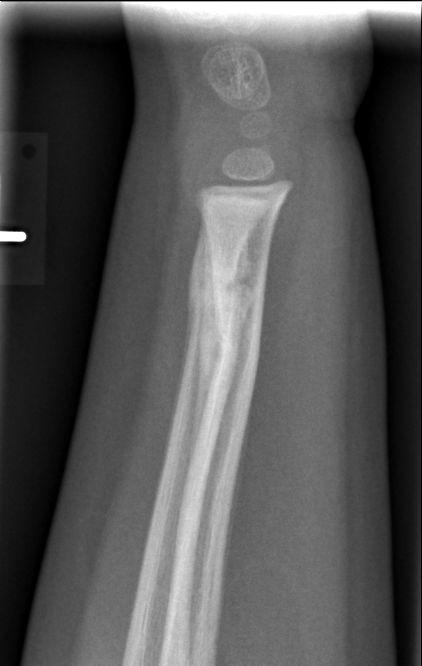 Lt plain radiograph of the wrist; lateral projection; age 1.8 y, girl; Siemens.
(pixel coordinates, top-left origin, xyxy)
fracture: (183, 249, 256, 324)
AO code: 23-M/3.1